Lt wrist XR | PA projection | 10.1y F | 61.5 mm image width.

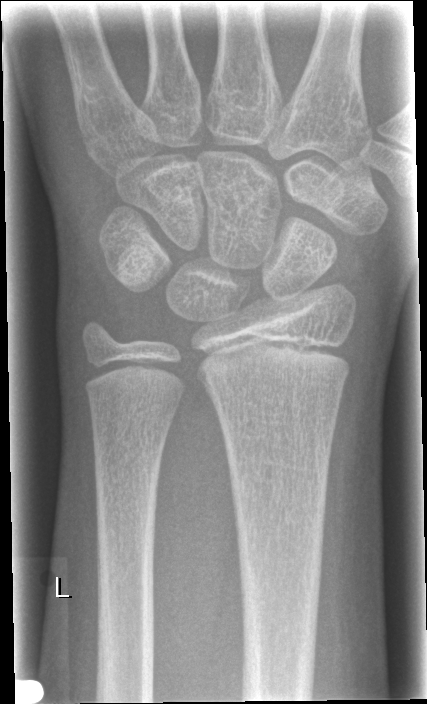

Fracture: none labeled.